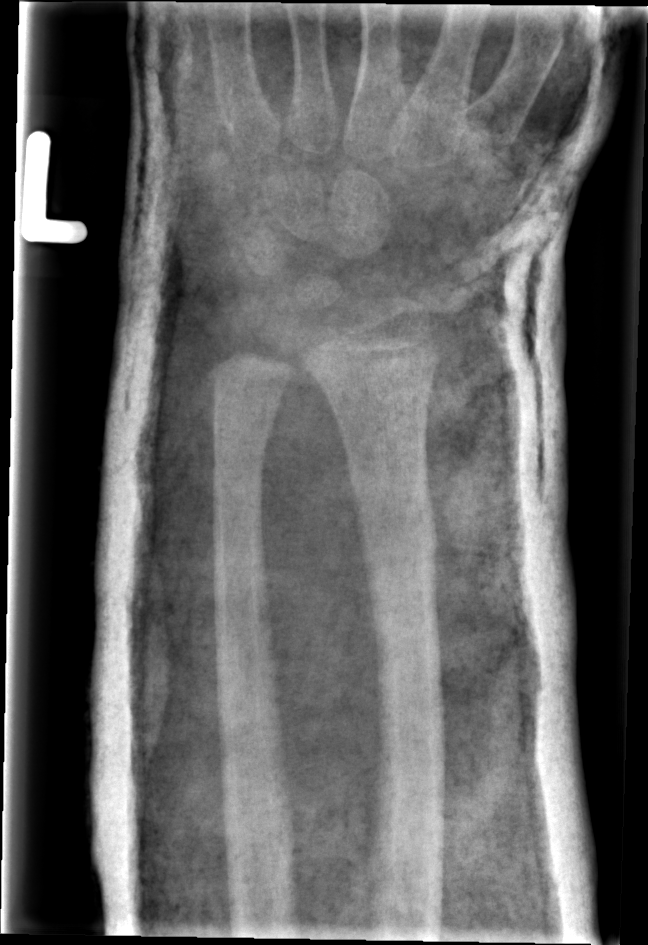 Lt pediatric wrist radiograph | frontal view | girl, 5 yo | imaged through cast | detector: Siemens | 648 x 945 px:
Findings: (coordinates are [x1, y1, x2, y2] in image pixels) One fracture at (352, 496, 443, 576).